Lt wrist plain film, lat, pediatric patient (male, age 13.2), follow-up study — 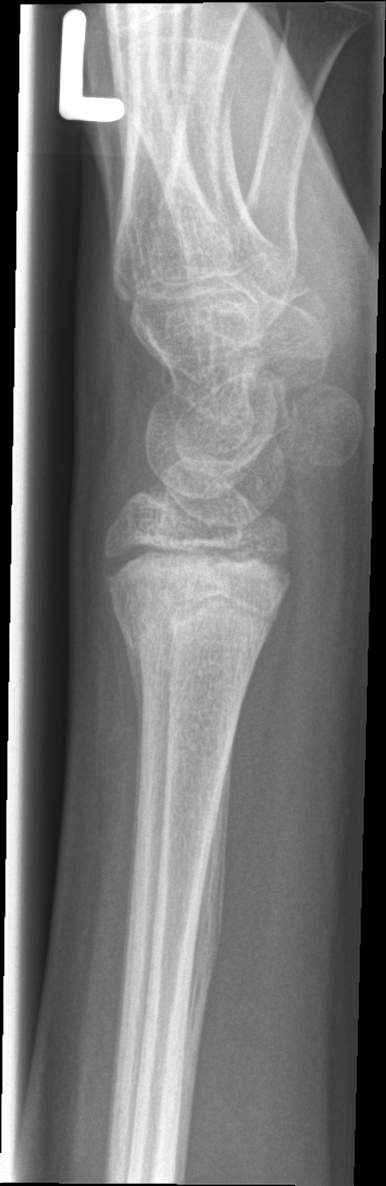 FINDINGS — (bounding boxes in image-pixel xyxy) Fracture classified AO/OTA 23r-M/3.1; 23u-E/7. Bone fracture — [98, 537, 296, 681]. Reduced bone mineral density.